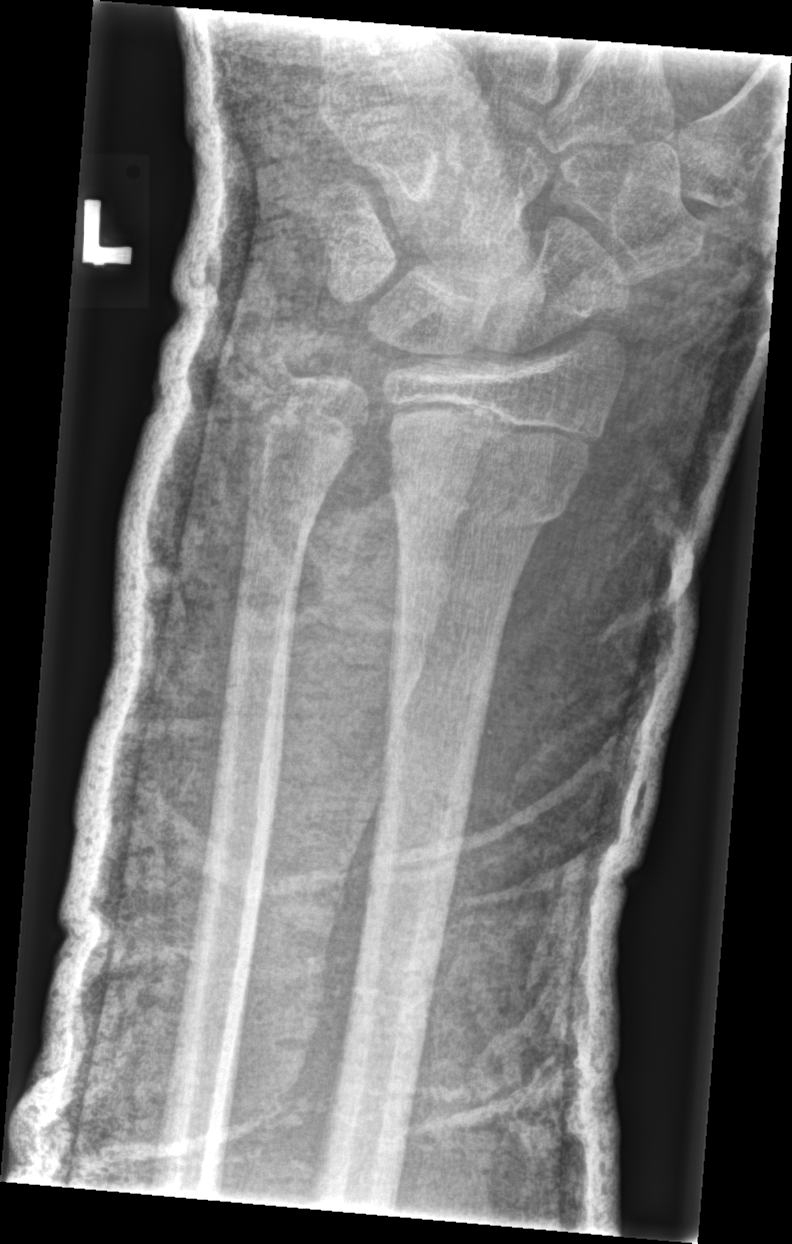 Left wrist plain film · frontal view · male, 14.8 yo
fracture: (386, 448, 584, 544) (236, 485, 325, 550)
ao: 23r-M/3.1; 23u-M/2.1